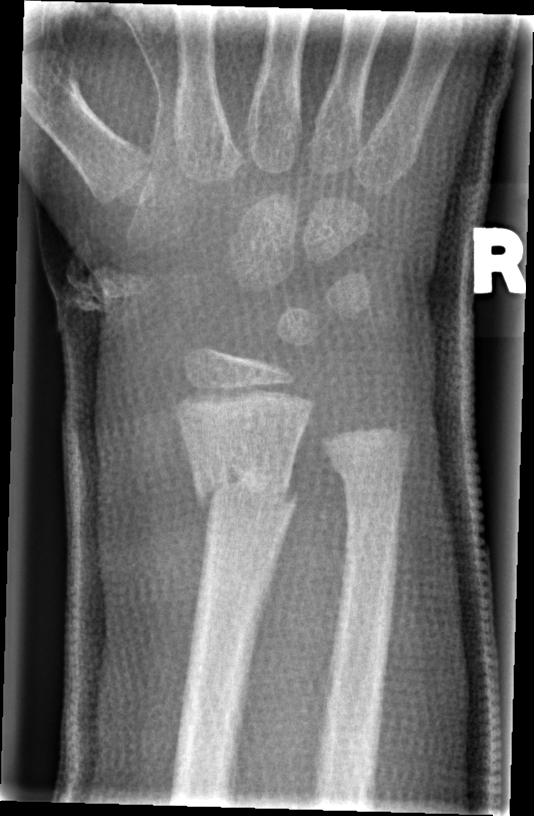

Right wrist pediatric wrist radiograph | frontal projection | boy, 5 yo | follow-up study | cast present:
Two fractures at [x1=179, y1=445, x2=302, y2=523], [x1=322, y1=443, x2=417, y2=503].